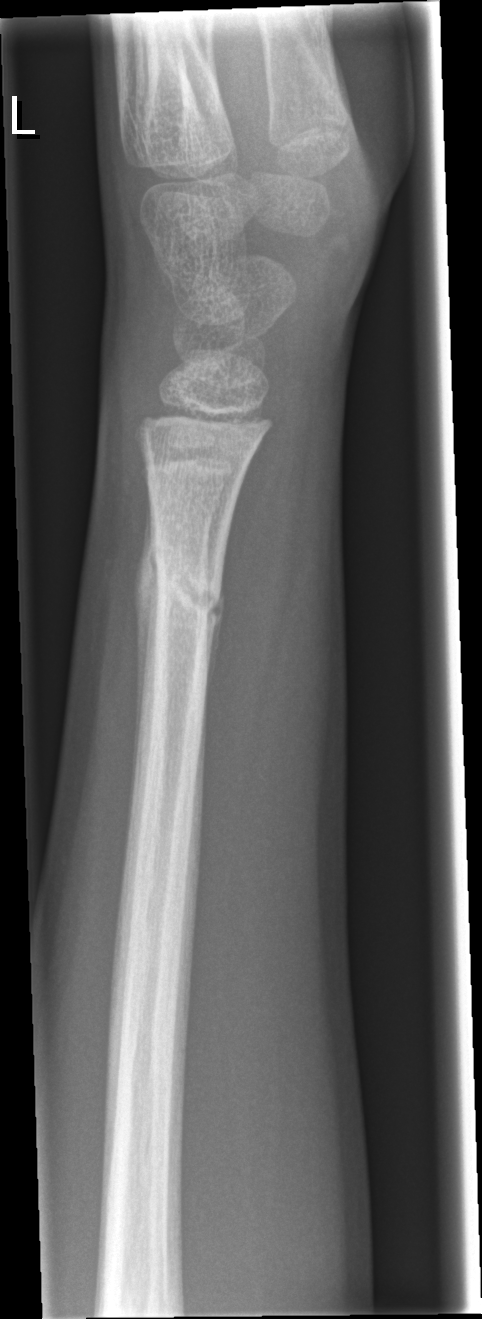 Left wrist XR, lat projection, subsequent exam, 482x1319:
Q: Is there osteopenia?
A: Reduced bone mineral density
Q: Any periosteal thickening?
A: Periosteal thickening identified at 133,494,157,803; 204,578,226,695
Q: Fracture present?
A: Bone fracture: 136,544,228,643